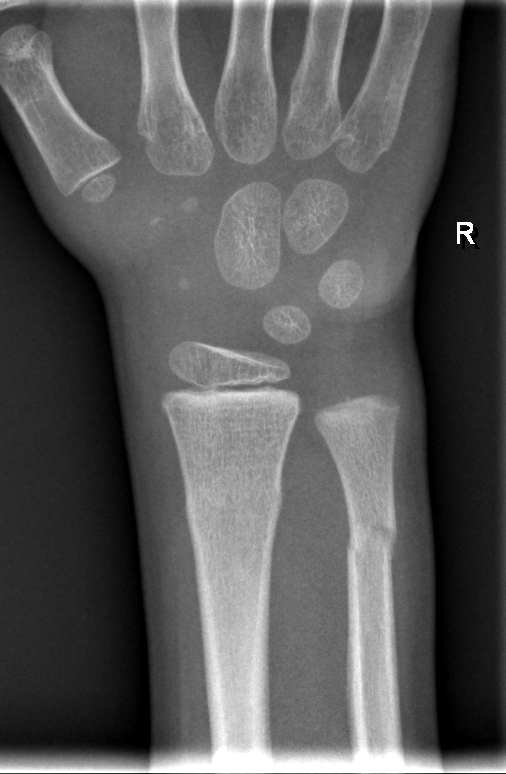
Rt pediatric wrist radiograph, frontal view.
Q: Locate any fractures.
A: Two fractures at bbox(181, 471, 285, 540) bbox(342, 501, 401, 572)